Lateral projection; right wrist radiograph; pediatric patient (boy, age 10.5); in cast; Siemens 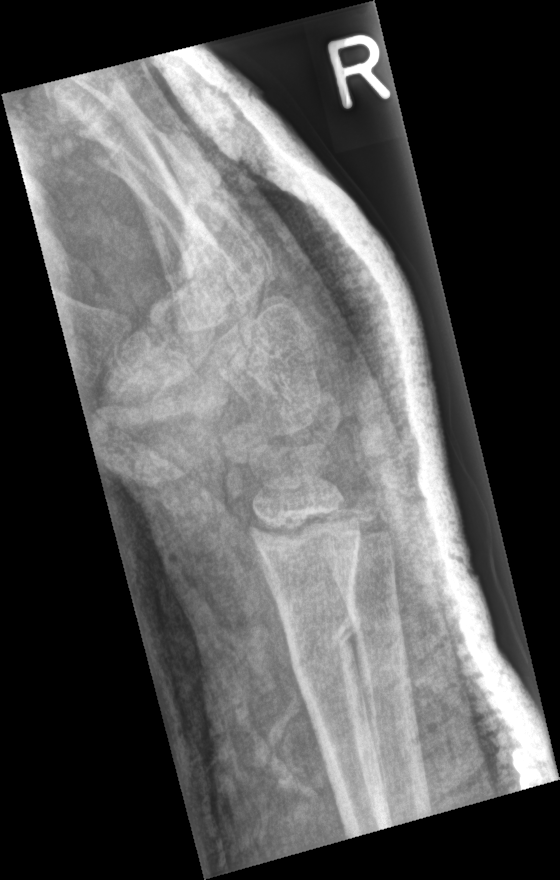
{"_coords": "coordinates are [x1, y1, x2, y2] in image pixels", "fracture": "1 @ [286, 600, 368, 681]"}